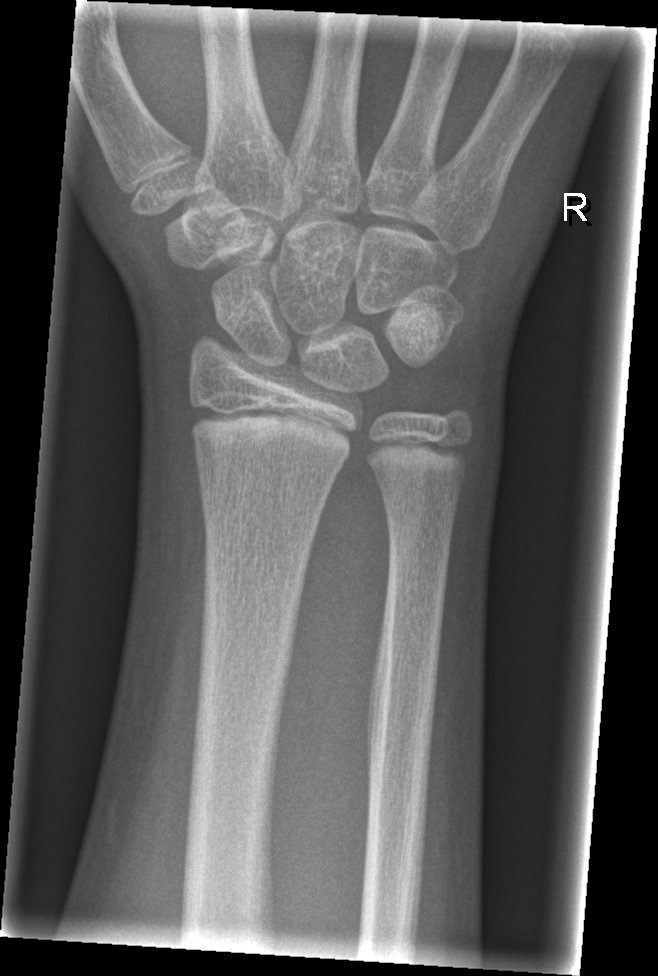 Right wrist X-ray; AP projection; 11y F; index exam —
Fracture = none labeled